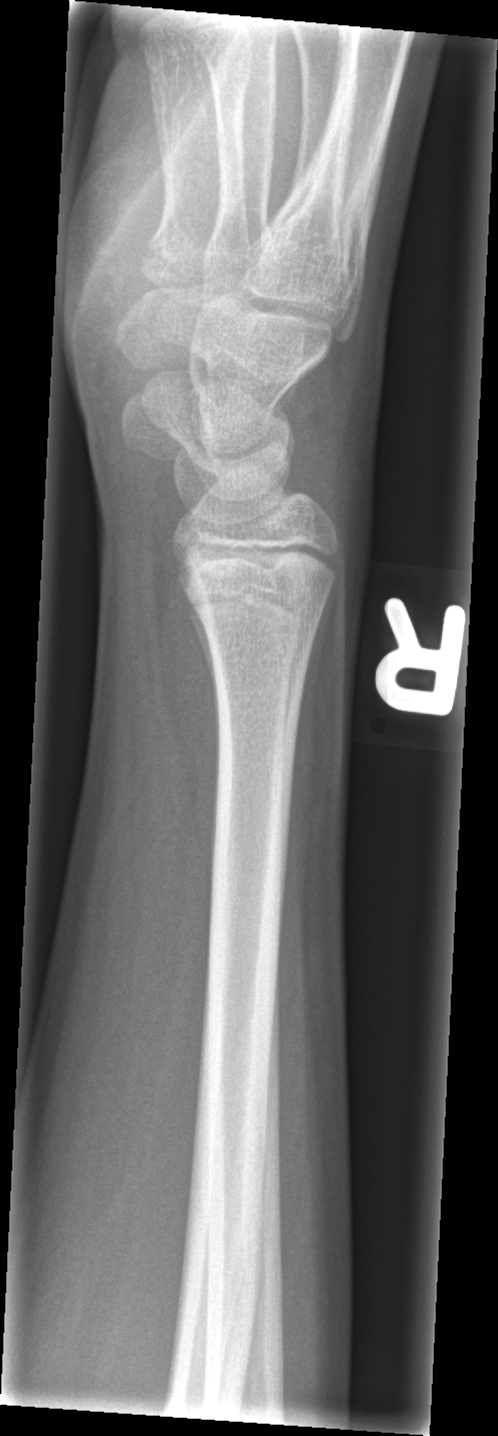
Lateral; R wrist radiograph; male, 14 yo; diagnosis uncertain
AO classification = 72B(c)
Fx = present but not clearly seen in this view